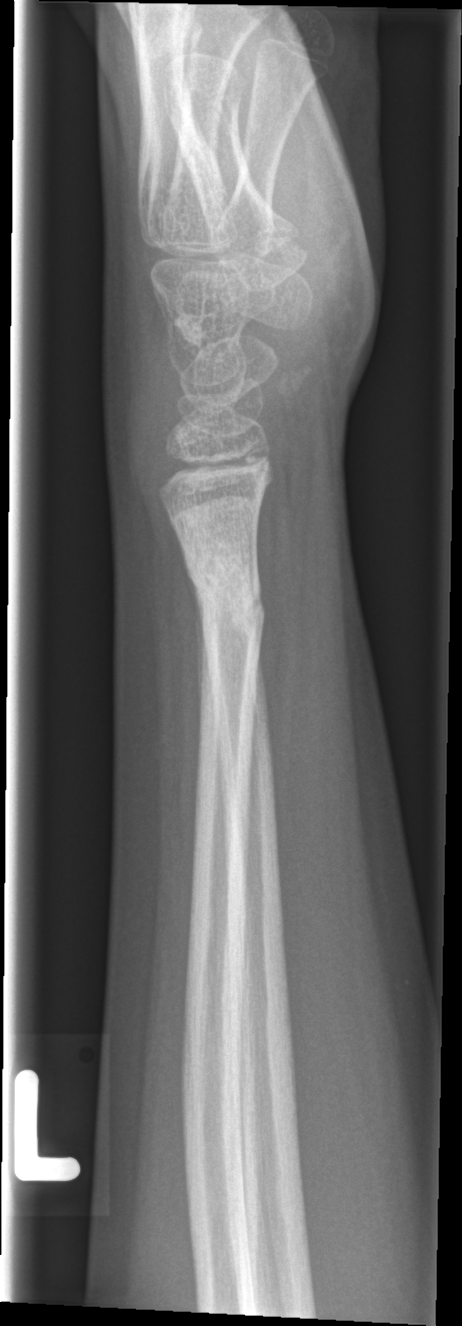

Lateral view | Lt plain radiograph of the wrist | follow-up study | Siemens | image 66.5 mm wide:
# boxes as x1,y1,x2,y2 (top-left / bottom-right, pixel units)
osteopenia: present
bonelesion: 1 @ 173,307,208,348
ao: 23-M/2.1
fracture: 1 @ 183,546,268,644